L wrist plain film, lat projection, detector: Siemens — 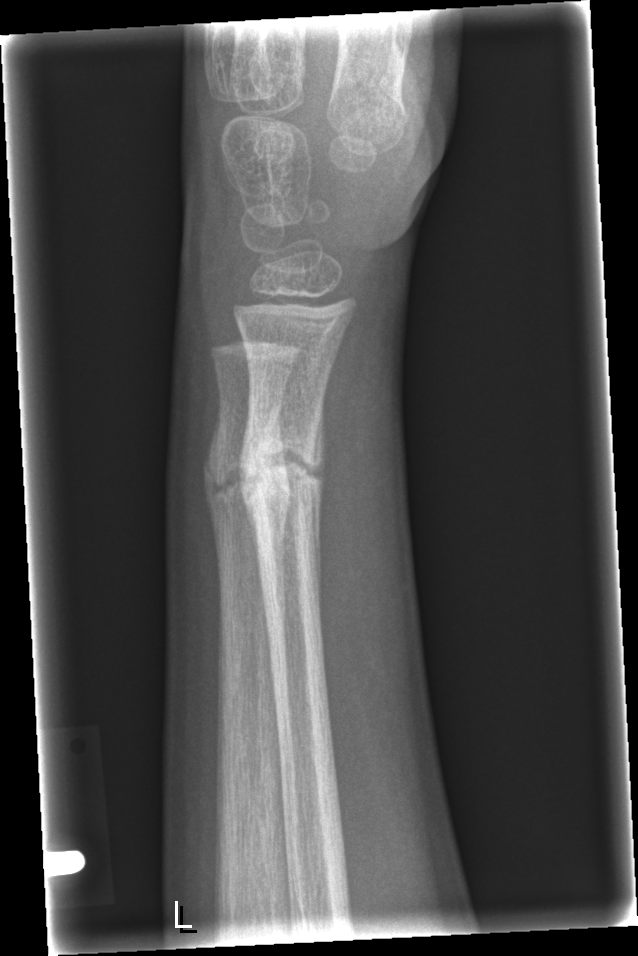
- Osteopenia.
- Four periosteal reaction at [x1=236, y1=407, x2=255, y2=556]; [x1=204, y1=429, x2=221, y2=586]; [x1=273, y1=428, x2=291, y2=543]; [x1=313, y1=425, x2=322, y2=579].
- Two bone fractures at [x1=236, y1=413, x2=324, y2=558], [x1=204, y1=430, x2=291, y2=547].